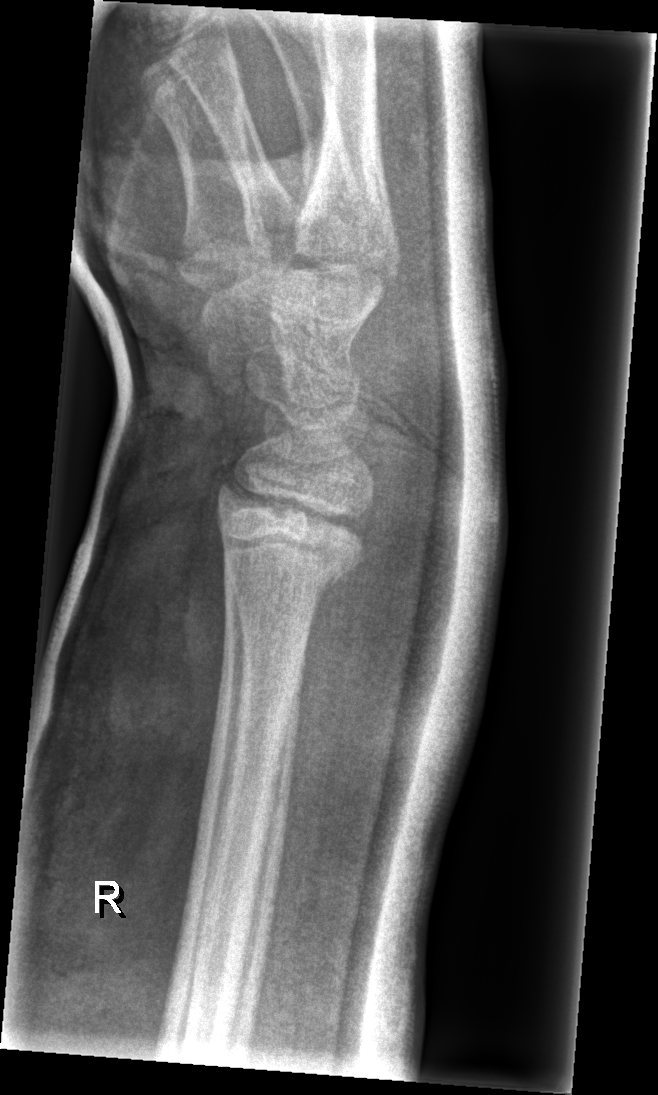 R pediatric wrist radiograph · lat · 12.4-year-old male · Siemens · image size 658x1095.
Fracture = 1 @ [213, 474, 370, 591]